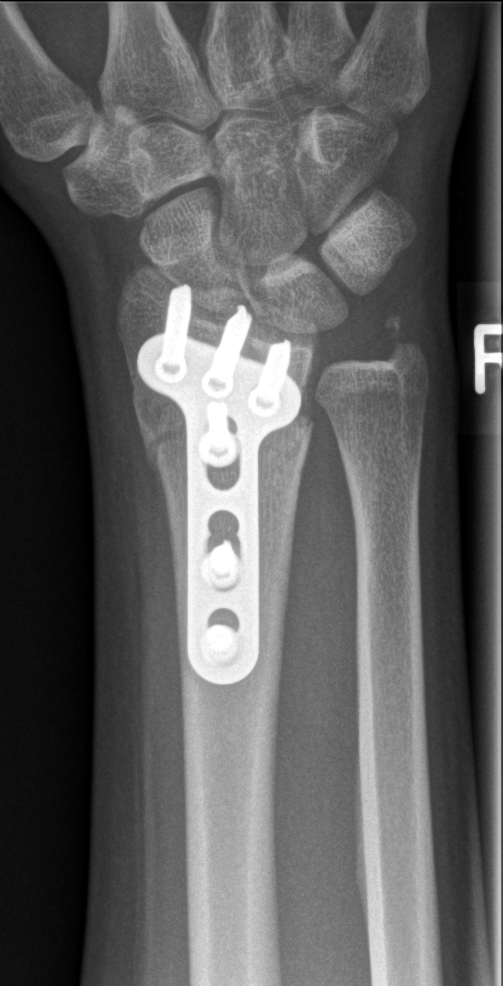
Right pediatric wrist radiograph, PA view, subsequent exam, image width 72.4 mm, 503 x 986 px —
Coordinates are [x1, y1, x2, y2] in image pixels.
Bone fracture identified at <136,394>-<317,468> <372,305>-<433,379>.
Metal — <140,286>-<300,678>.
Fracture classified AO/OTA 23r-M/3.1; 23u-E/7.